Lt wrist X-ray | lat view | 9.7-year-old female | follow-up study:
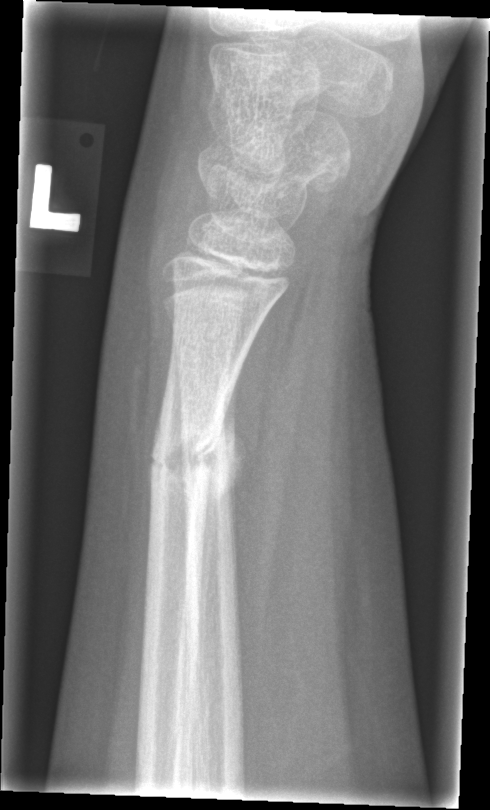 Periosteal thickening identified at 194 338 254 712.
Osteopenia.
Fx — 145 419 237 503.
AO/OTA classification: 23-M/3.1.